Frontal, Lt wrist radiograph 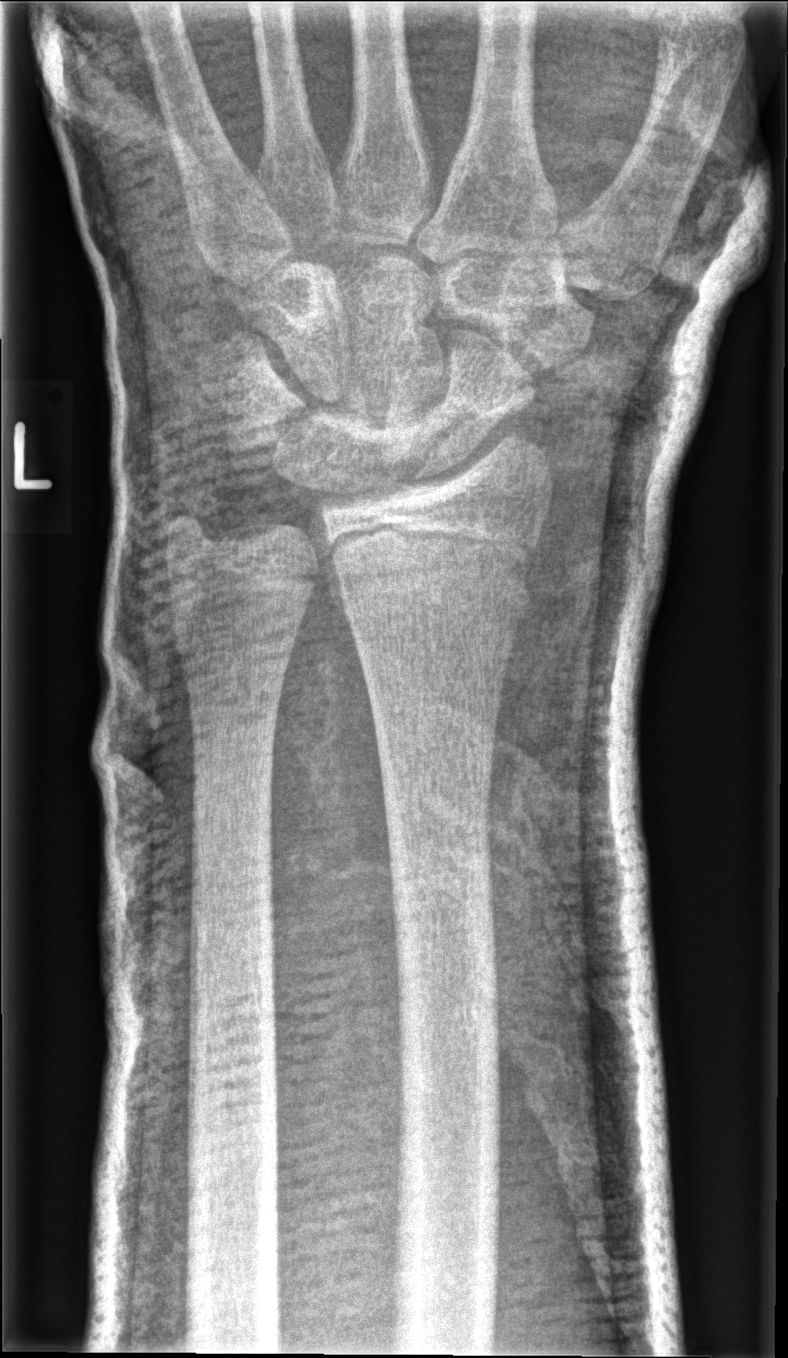

* Bounding boxes in image-pixel xyxy.
* Bone fracture identified at 318,531,542,629.
* AO/OTA classification: 23r-E/2.1.